Lateral view | left wrist pediatric wrist radiograph | findings marked uncertain by the reading radiologist | 353 x 728 px

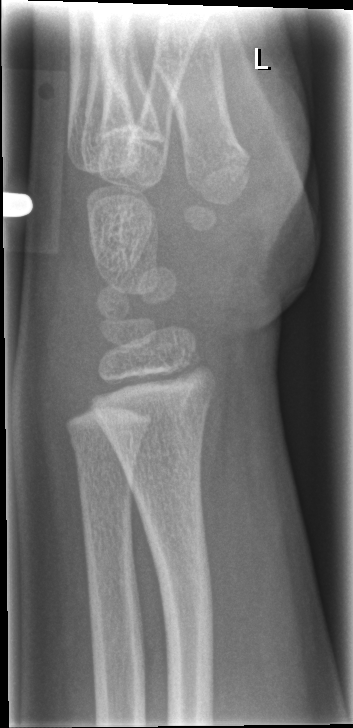
Fx — 151 543 220 652.